R pediatric wrist radiograph · frontal projection · 11.6y F · image width 112.0 mm · 778 by 1202 pixels: 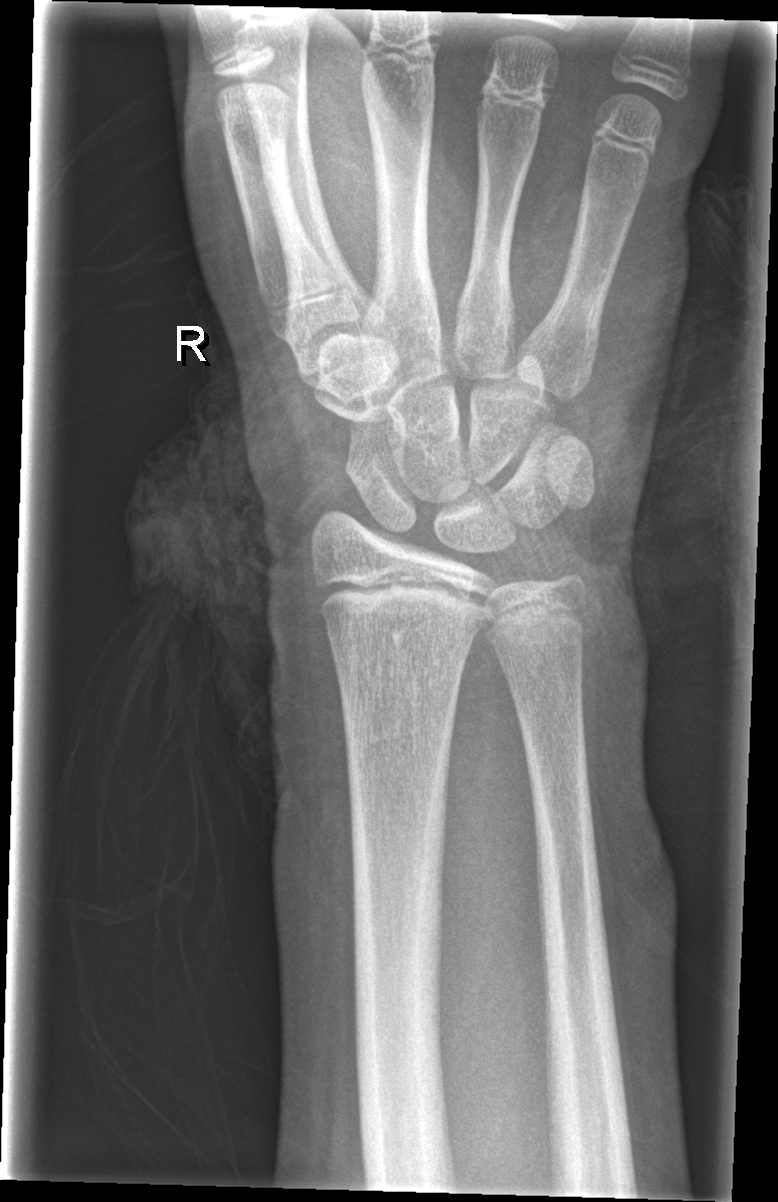
FINDINGS — No fracture labeled.